AP projection · L wrist X-ray · pediatric patient (male, age 6.3) · Siemens · 525 x 702 px
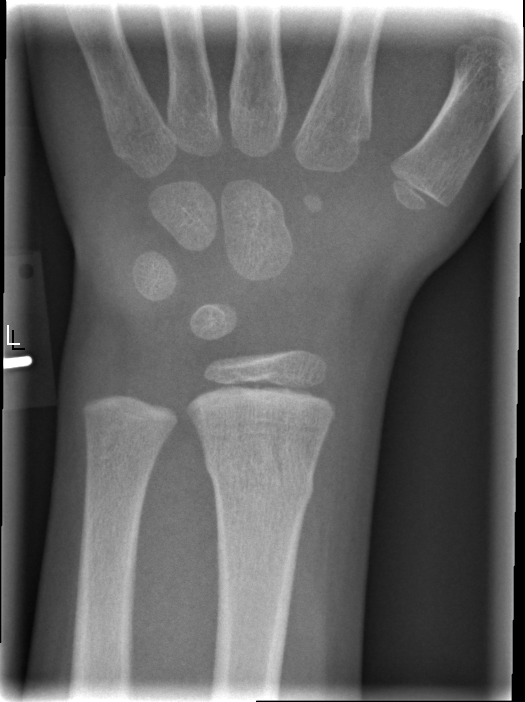

{"_coords": "pixel coordinates, top-left origin, xyxy", "fracture": "201 442 317 509"}